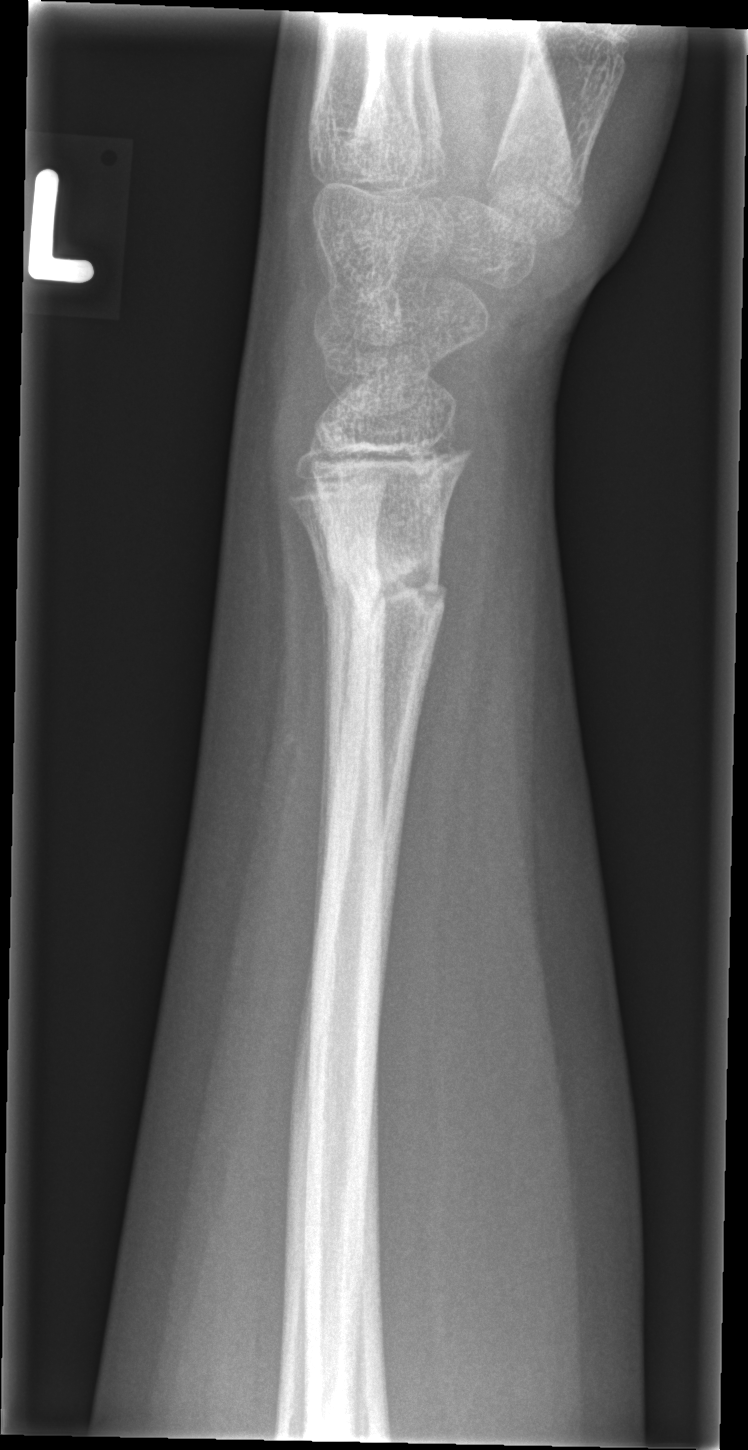
Lateral view, left wrist XR, follow-up study:
Q: Is there a fracture?
A: Fx — (333, 547, 450, 651)
Q: AO code?
A: Fracture classified AO/OTA 23r-M/3.1; 23u-M/2.1
Q: Is there osteopenia?
A: Reduced bone mineral density